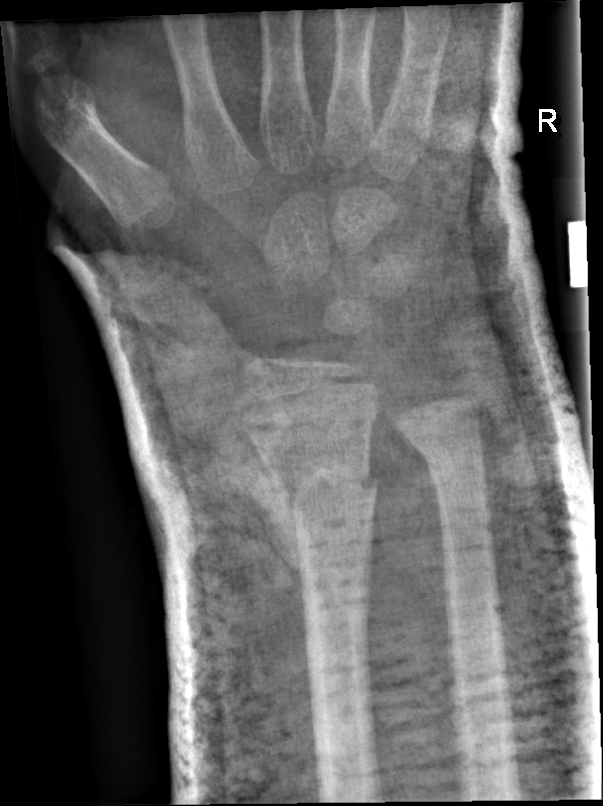
Wrist plain film, PA/AP projection, subsequent exam, imaged through cast
Pixel coordinates, top-left origin, xyxy. AO code 23r-M/3.1; 23u-M/2.1. Bone fractures — [266, 452, 381, 527] [402, 420, 494, 481].